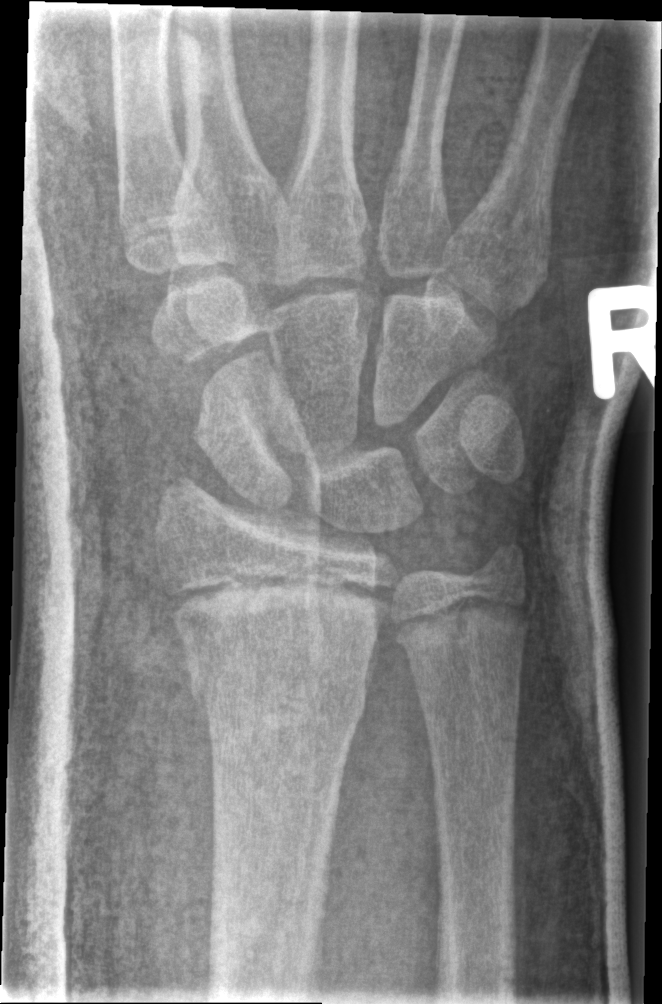
PA/AP projection; R wrist XR; male, 15.4 yo; Siemens; 95.3 mm image width; image size 662x1004
FINDINGS: Bone fracture: bbox(185, 656, 374, 734).